Rt wrist XR · lateral view · age 16.5 y, boy · findings marked uncertain by the reading radiologist · 474 by 892 pixels:
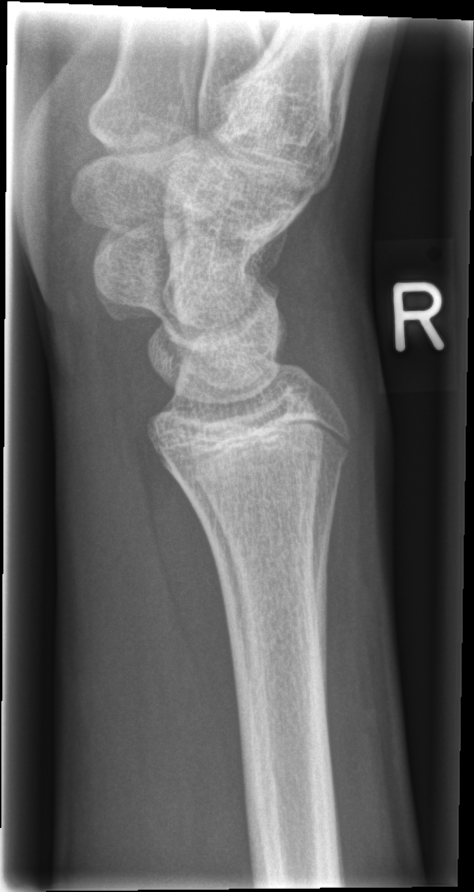
- Bone fracture identified at [x1=169, y1=435, x2=357, y2=492].
- AO code 23r-M/2.1.